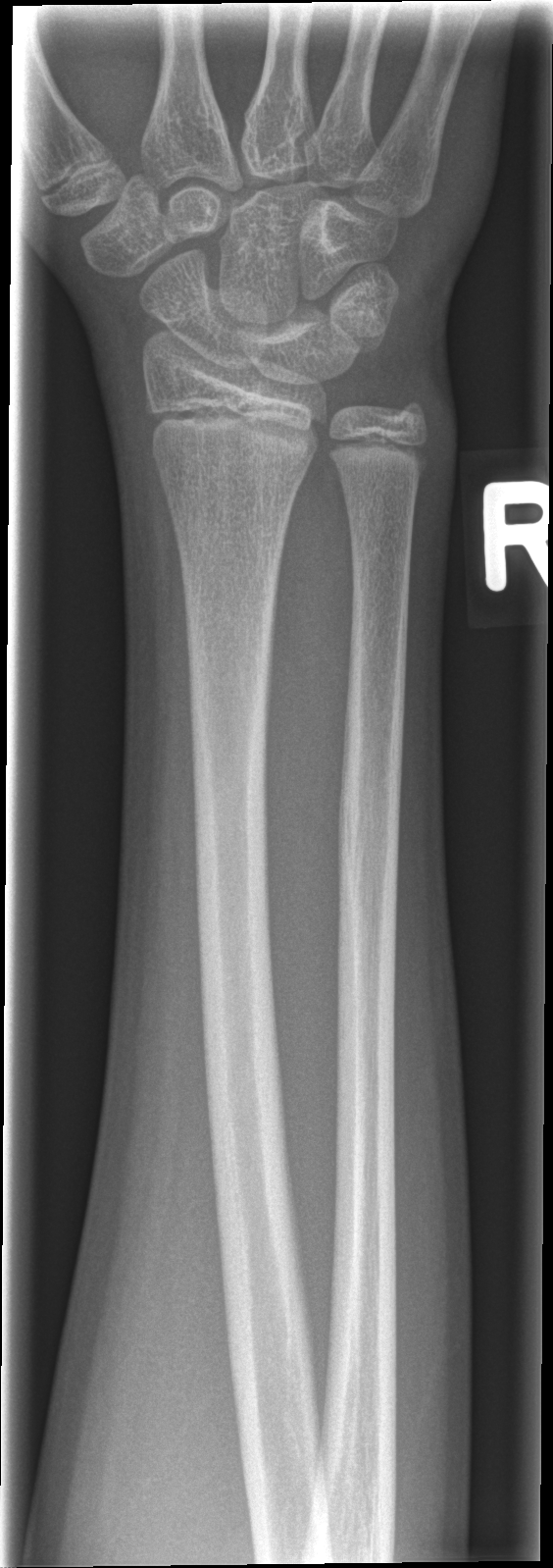

Right wrist XR, frontal view, presentation radiograph, 81.2 mm image width —
Fracture: none labeled.